Posteroanterior projection | L wrist plain film | 13y M | detector: Siemens. 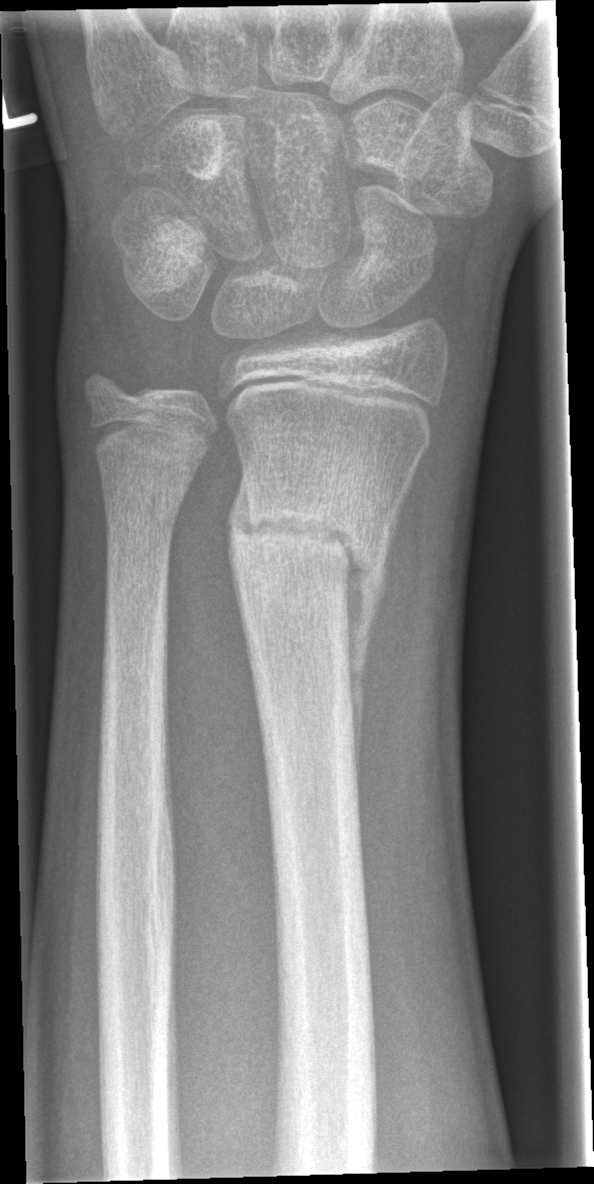

Fracture classified AO/OTA 23r-M/3.1; 23u-M/2.1.
Two periosteal new bone at [344, 487, 406, 804] [226, 465, 255, 608].
Bone fracture identified at [229, 486, 391, 611], [97, 482, 189, 540].